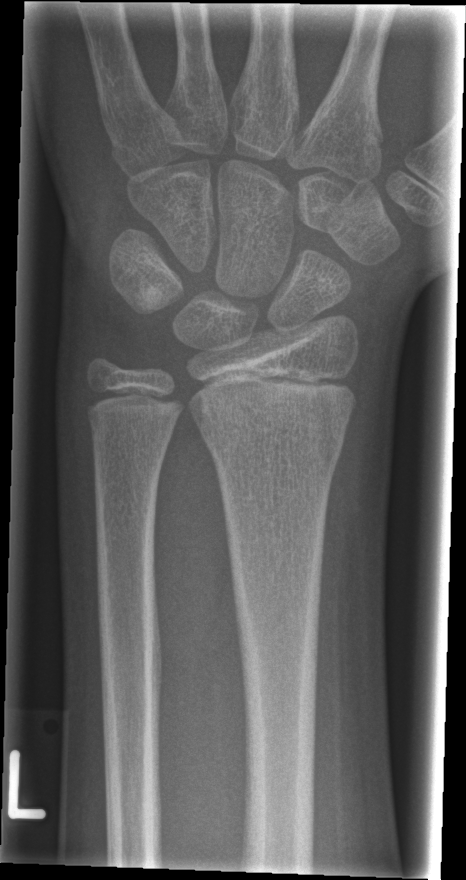 Left wrist plain radiograph of the wrist, PA view, age 10.2 y, female, Siemens
• Fracture classified AO/OTA 23r-M/2.1.
• Bone fracture identified at <201,414>-<347,472>.